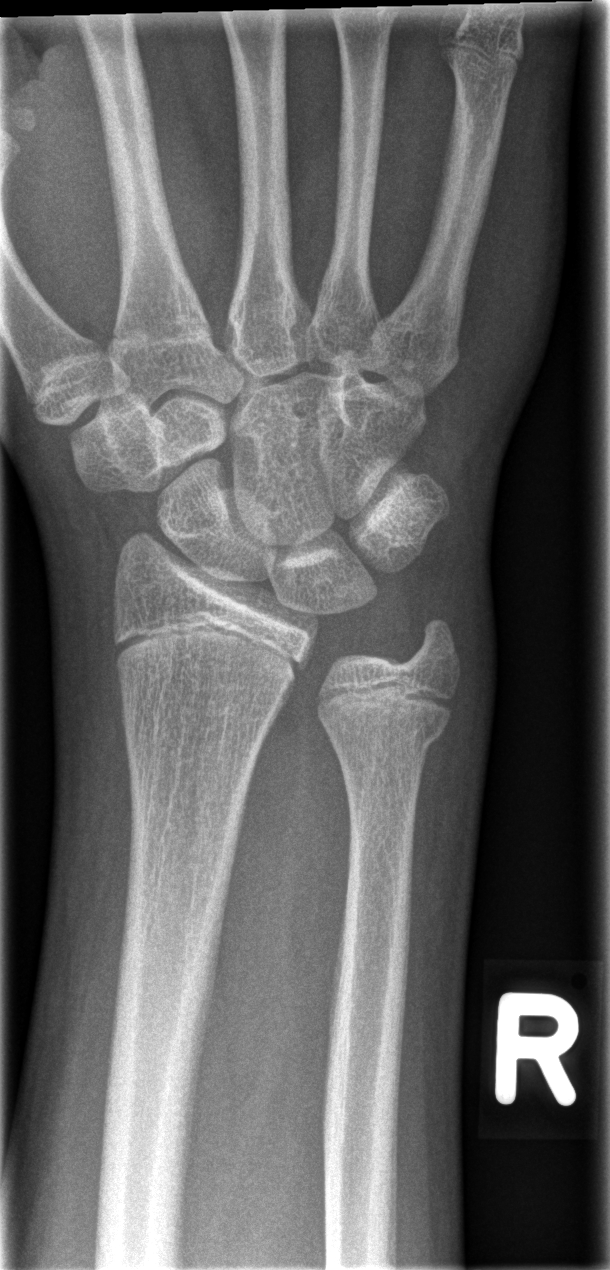 PA/AP view, Rt wrist radiograph, pediatric patient (boy, age 15), Siemens.
Q: Any fracture seen?
A: Fx — [320, 701, 452, 768]
Q: AO code?
A: Fracture classified AO/OTA 23u-M/2.1